Left wrist XR · lateral · subsequent exam · Siemens. 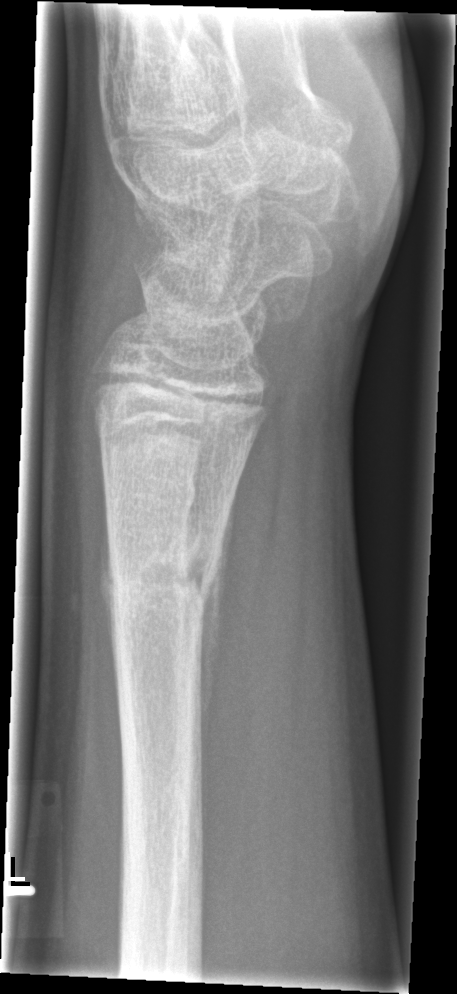

Boxes as x1,y1,x2,y2 (top-left / bottom-right, pixel units). Decreased bone density (osteopenia). Fx identified at [101, 516, 232, 620]; [101, 468, 202, 511]. Two periosteal new bone at [197, 489, 233, 772], [98, 466, 122, 764].